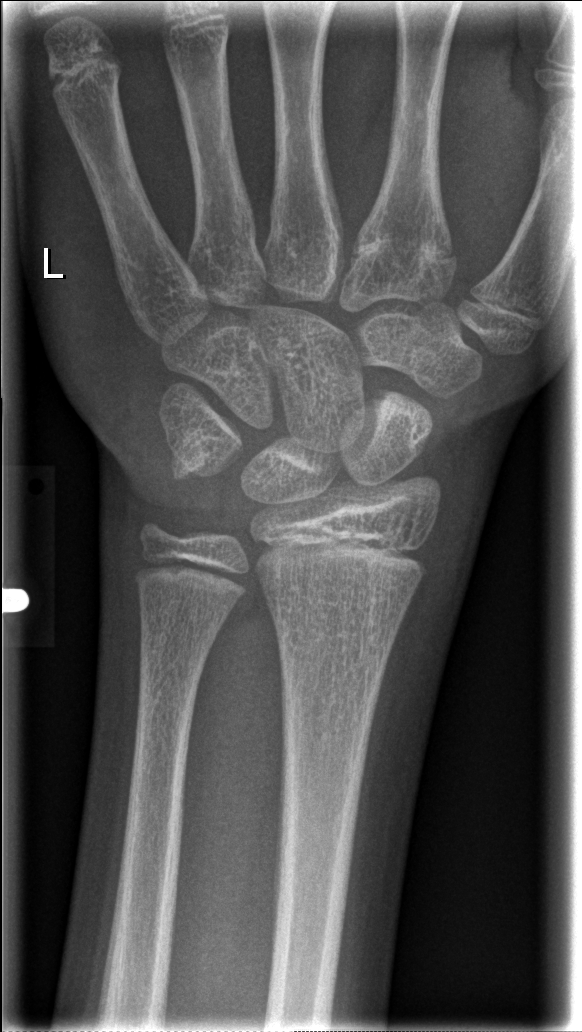

PA/AP projection | left wrist radiograph | initial study | 83.8 mm image width | 582 by 1032 pixels.
Fracture: none labeled